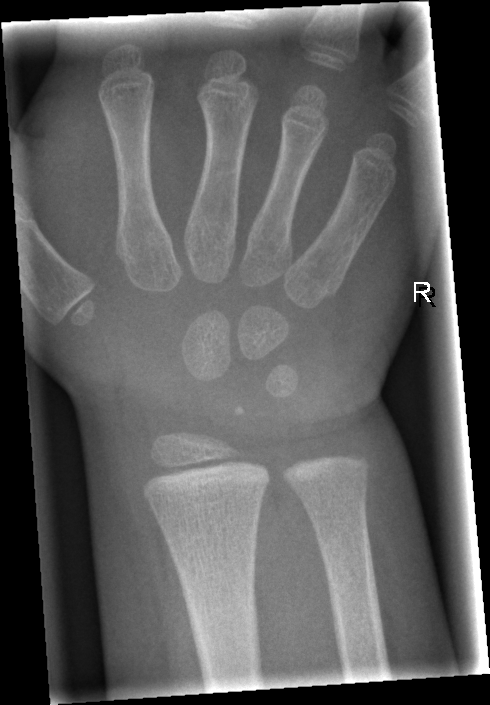 Right plain radiograph of the wrist; posteroanterior view; 3.3y F
Fx: none labeled